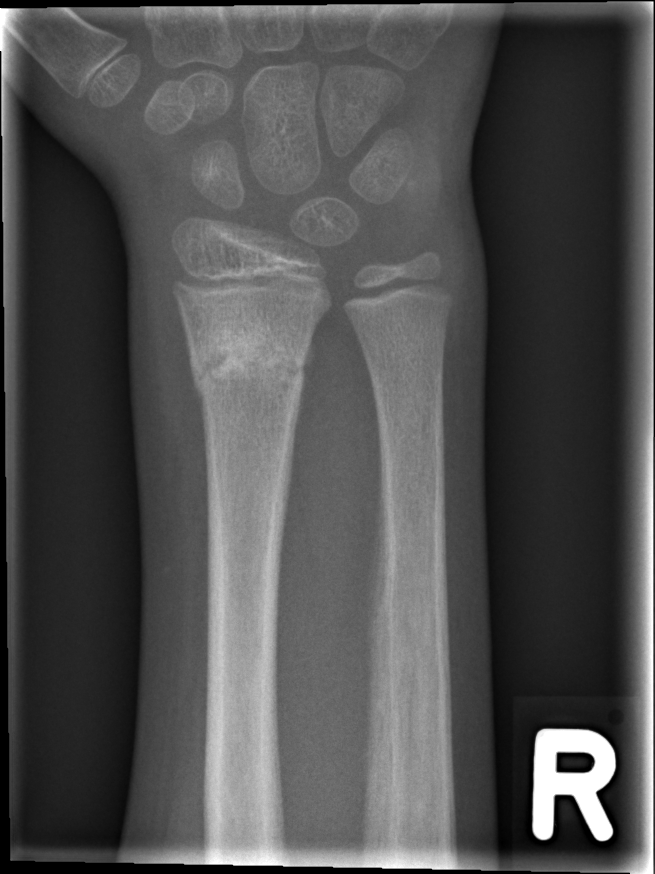

Frontal projection · right wrist radiograph · 8.7y M.
Osteopenia: present
Fracture: <187,337>-<312,395>
AO classification: 23r-M/3.1